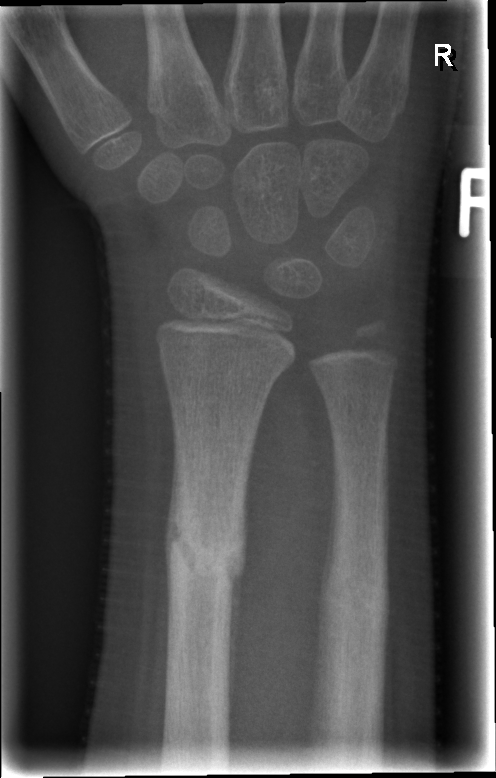

R pediatric wrist radiograph, posteroanterior projection
Q: Any fracture seen?
A: Fracture identified at bbox(163, 498, 249, 596); bbox(316, 558, 393, 633)
Q: Is there osteopenia?
A: Decreased bone density (osteopenia)
Q: Is there periosteal reaction?
A: Periosteal reaction identified at bbox(228, 562, 245, 724)